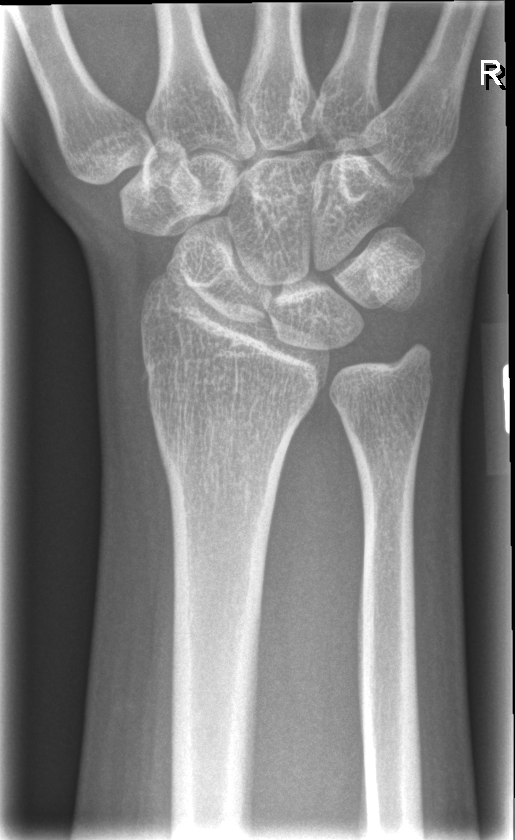
Rt wrist radiograph | PA/AP | 16.6-year-old girl
FINDINGS — No Fx annotated.